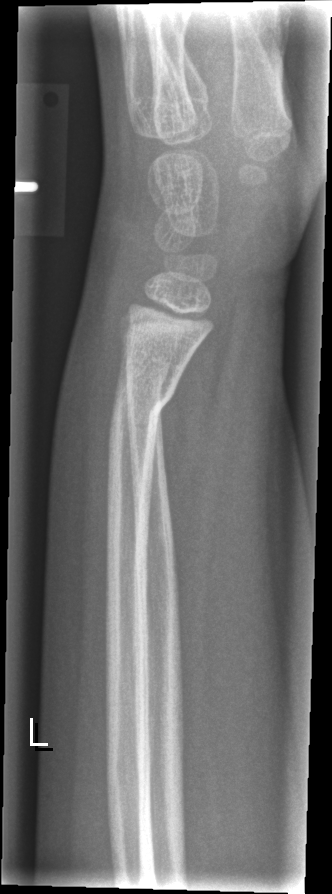

Lateral view, L wrist XR, age 6.7 y, female, 332x894:
FINDINGS: Fx identified at [106, 383, 176, 446]. AO/OTA classification: 23r-M/3.1; 23u-M/2.1.